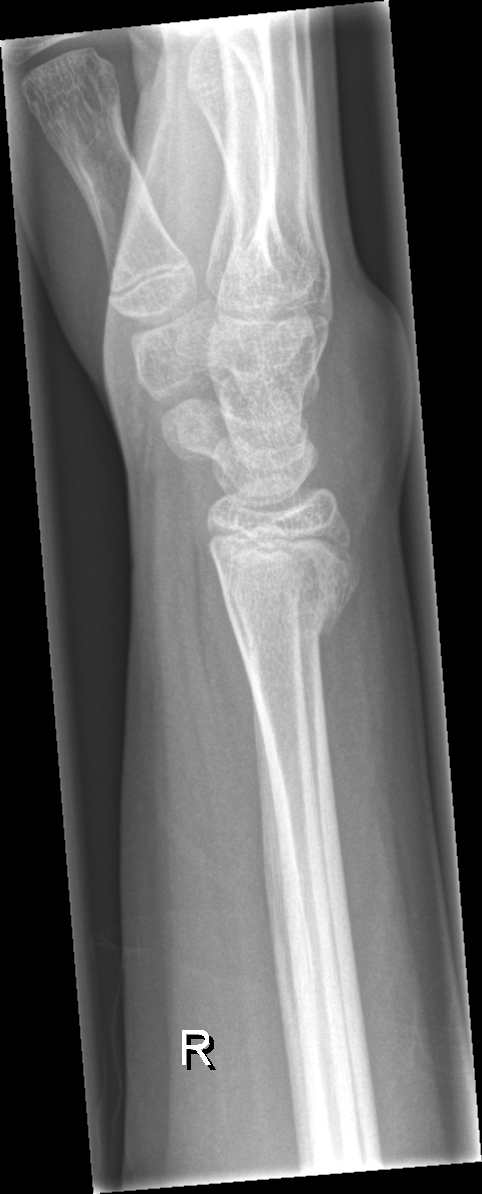

Right wrist XR | lat | age 12 y, female | index exam | detector: Siemens:
* Fracture — [219, 567, 359, 648].
* Fracture classified AO/OTA 23r-M/2.1; 23u-E/7.